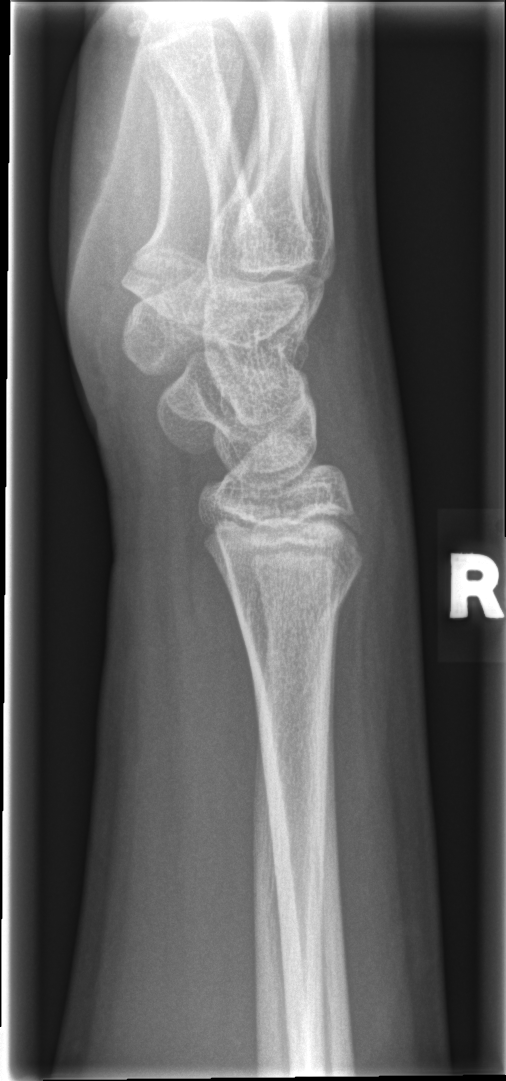
Right wrist pediatric wrist radiograph · lat projection · 14-year-old male —
Fx: [229, 567, 360, 638]
AO classification: 23r-M/2.1